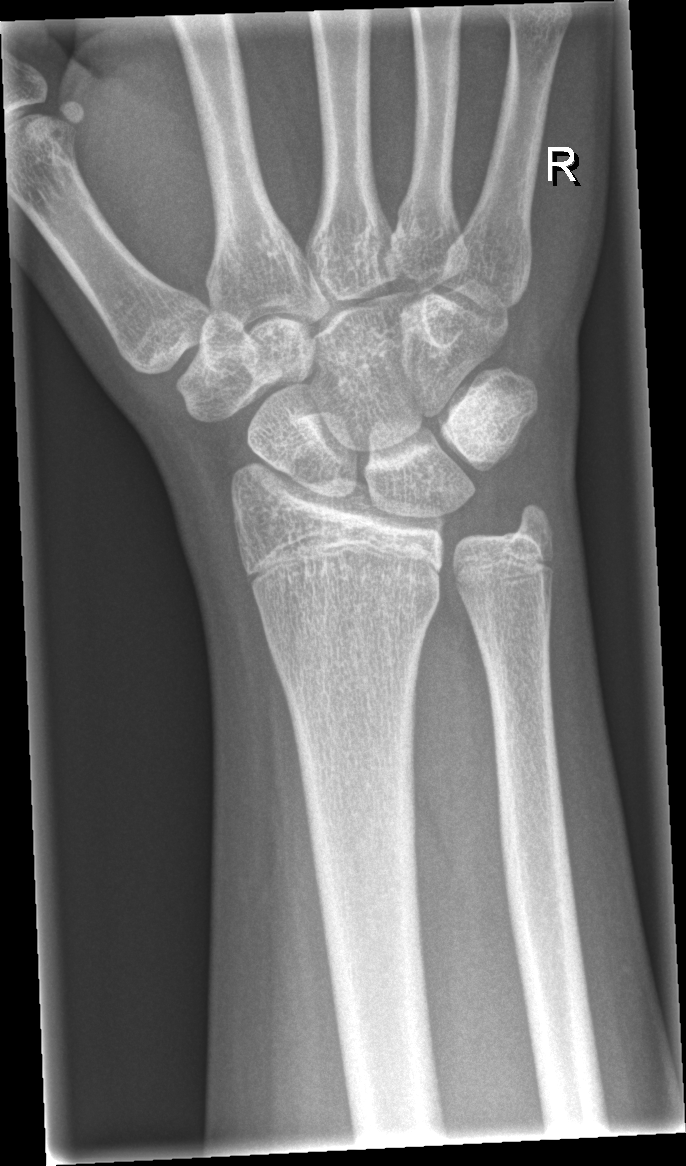

Rt wrist X-ray · PA/AP projection · girl, 12.9 yo · presentation radiograph · 686x1166:
Fracture: none labeled.